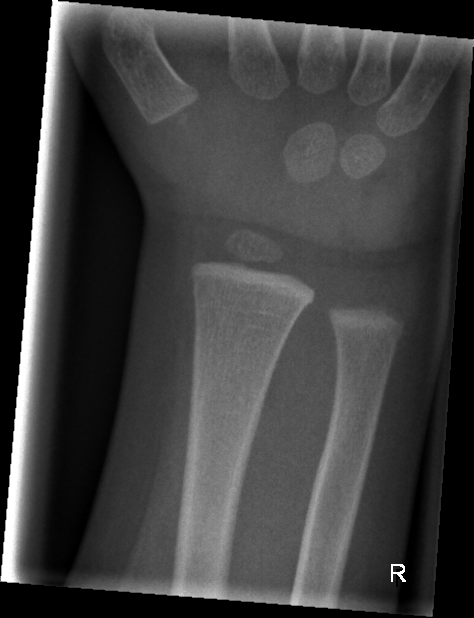

Right wrist plain radiograph of the wrist, frontal view
No Fx annotated.